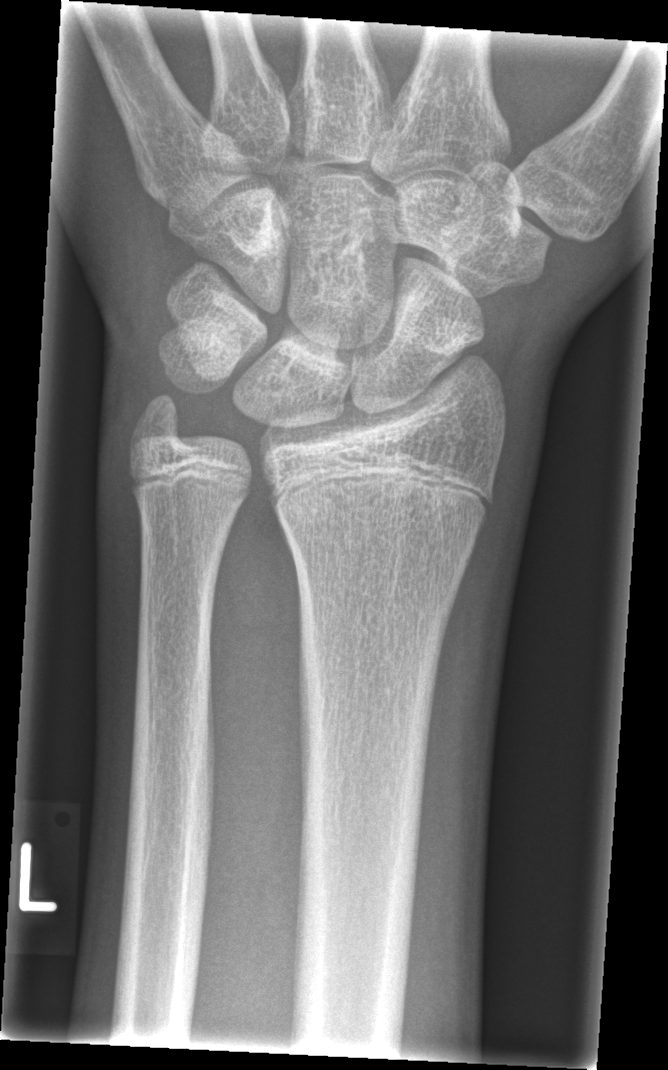
Left wrist radiograph · posteroanterior projection
No fracture bounding box.